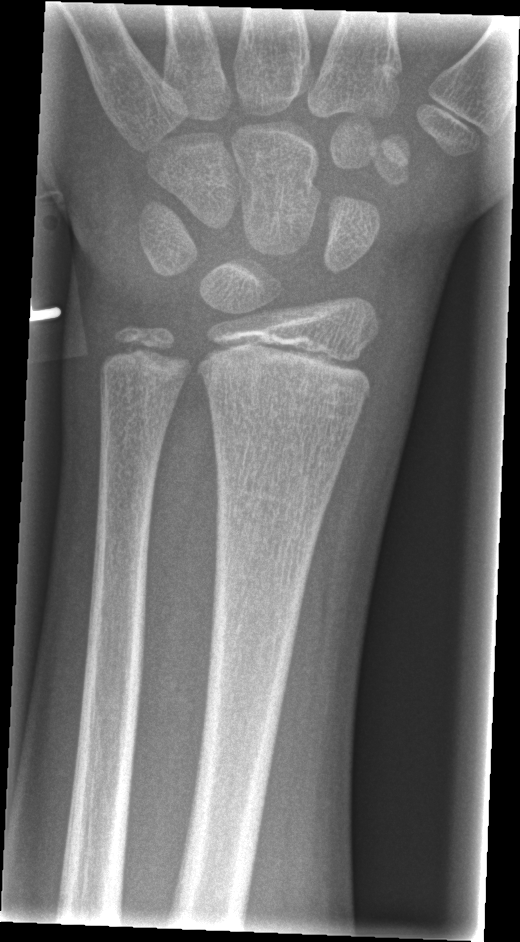 Posteroanterior | Lt wrist X-ray | presentation radiograph —
- Fracture present, though not clearly seen in this view.
- Fracture classified AO/OTA 23r-M/2.1.